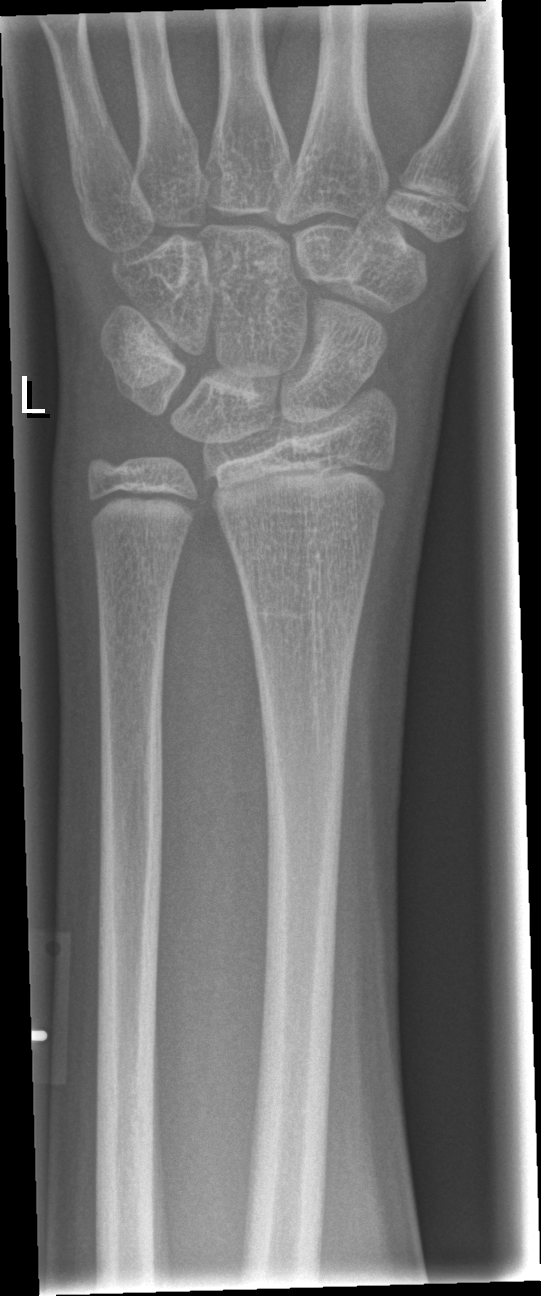 PA/AP projection; Lt wrist plain film; pediatric patient (female, age 12):
Bone fracture = none labeled